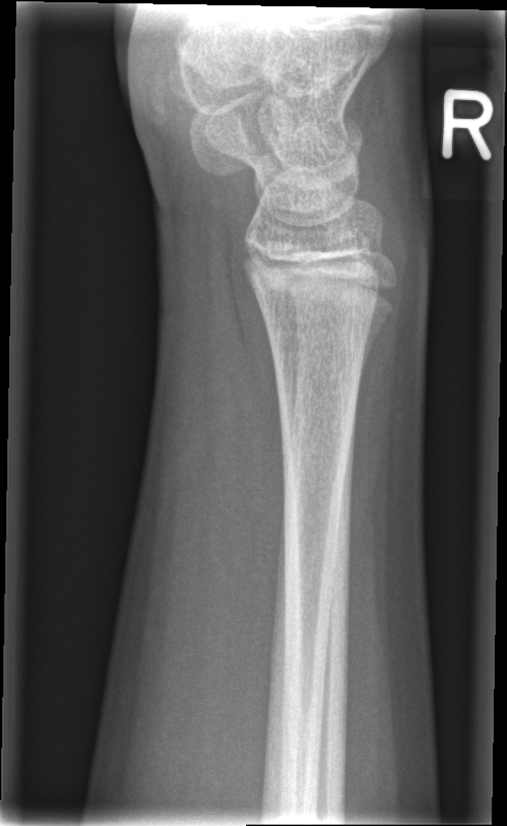

Right pediatric wrist radiograph | lateral | age 11 y, female | presentation radiograph —
Fracture: none labeled.